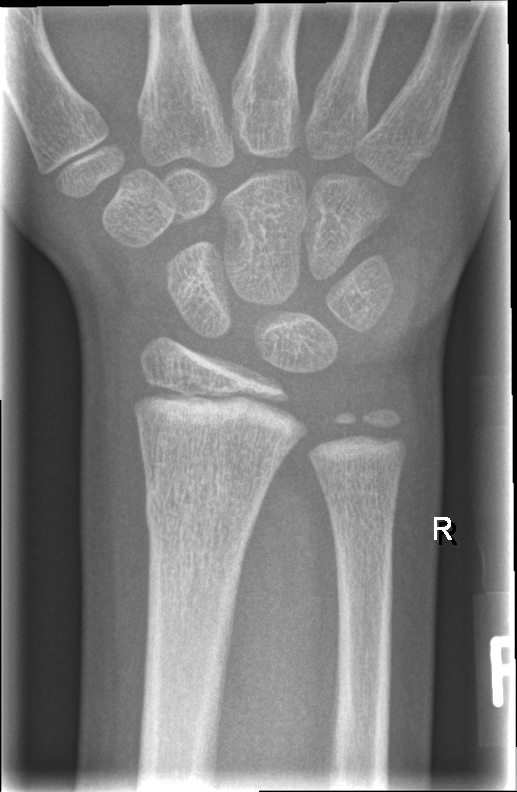 Right plain radiograph of the wrist; AP; male, 9.9 yo; initial study; acquired on Siemens; image 74.4 mm wide —
Findings: Bone fracture: <142,483>-<261,531>.